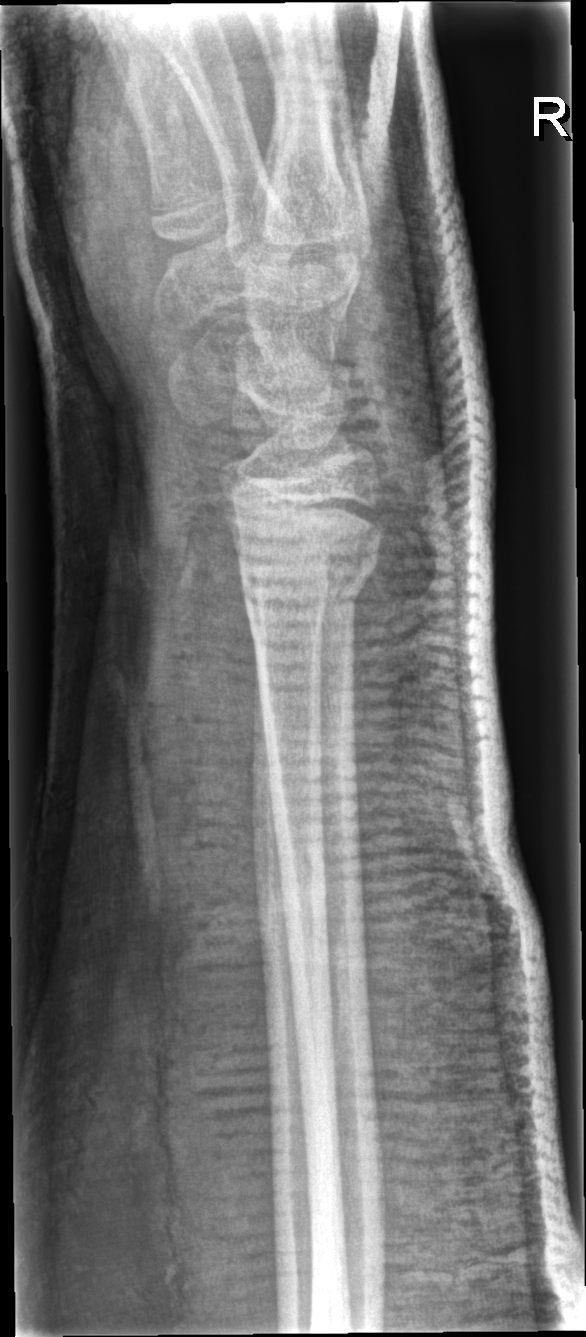

Lat projection | right wrist X-ray | detector: Siemens:
Boxes as x1,y1,x2,y2 (top-left / bottom-right, pixel units). Bone fracture identified at bbox(233, 526, 385, 612).